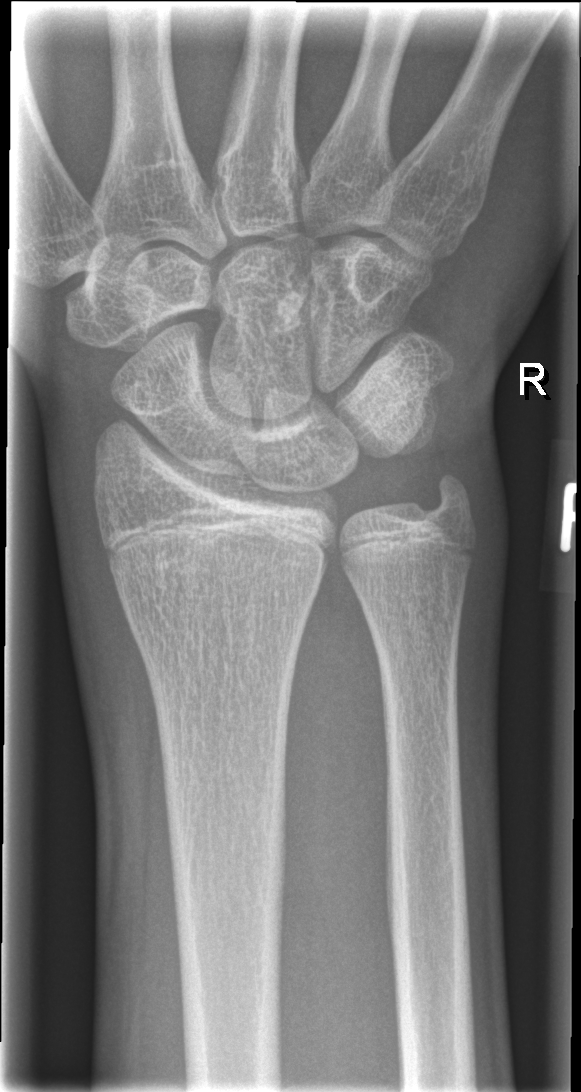

PA/AP projection; Rt wrist X-ray; findings marked uncertain by the reading radiologist:
Q: What is the AO/OTA classification?
A: Fracture classified AO/OTA 23r-M/2.1
Q: Locate any fractures.
A: Fracture present, though not clearly seen in this view